Posteroanterior view; Rt wrist XR —
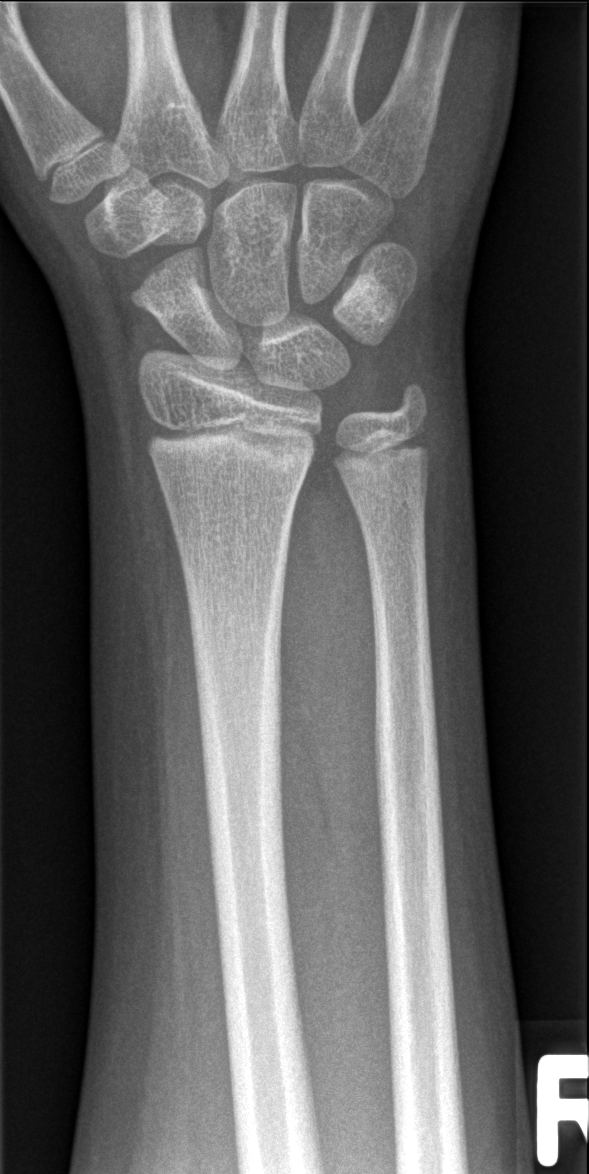

{"fracture": "none labeled"}